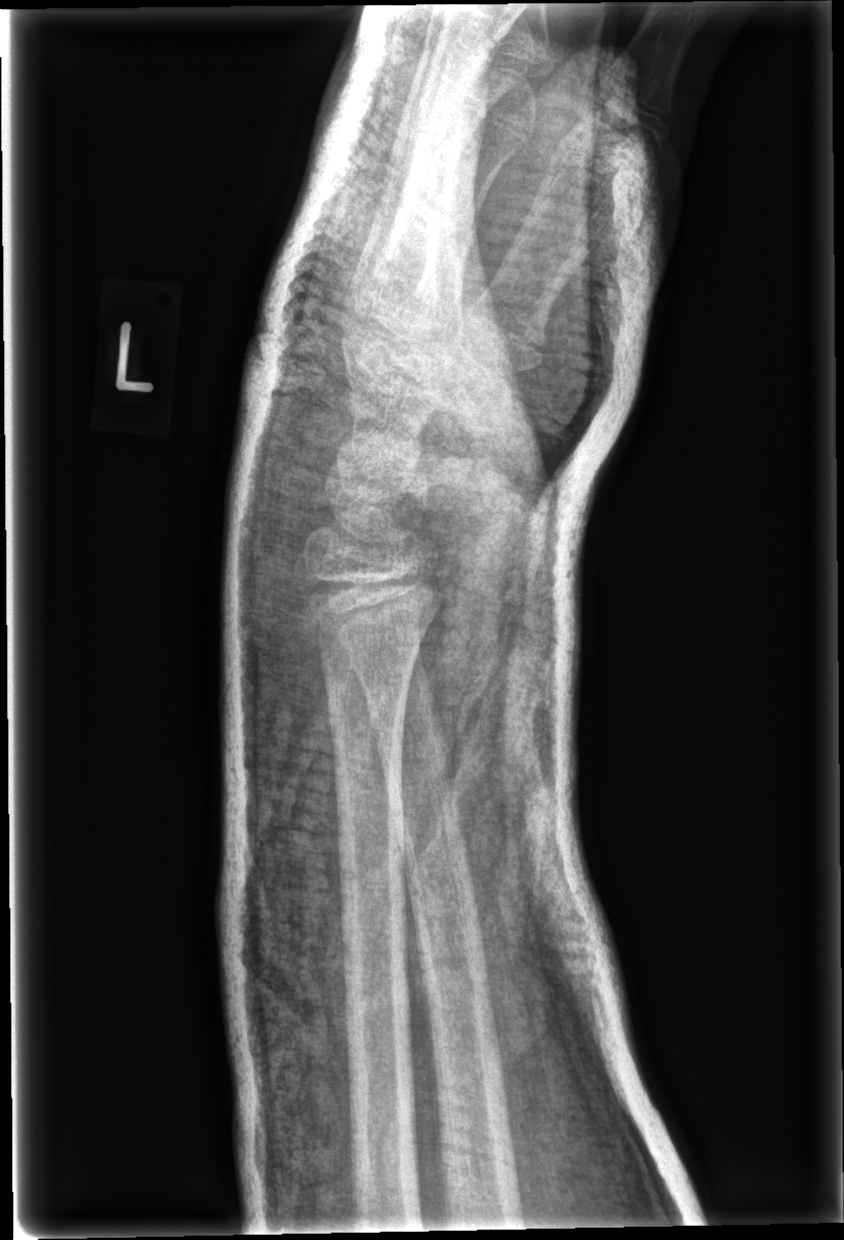
Lat view, left pediatric wrist radiograph, age 13.4 y, female:
Findings: Fracture: present but not clearly seen in this view.